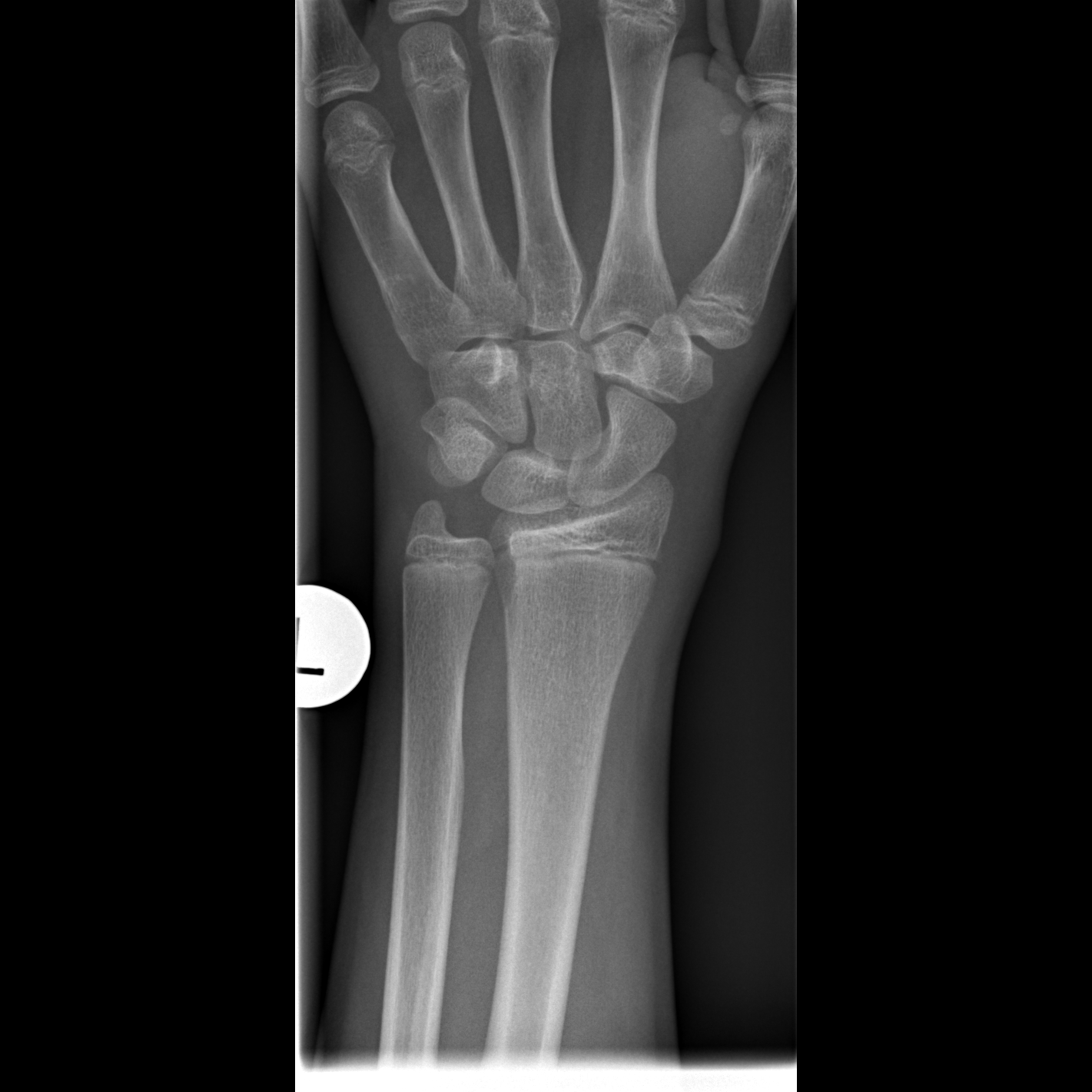

AP | left wrist plain film:
Fracture: none labeled